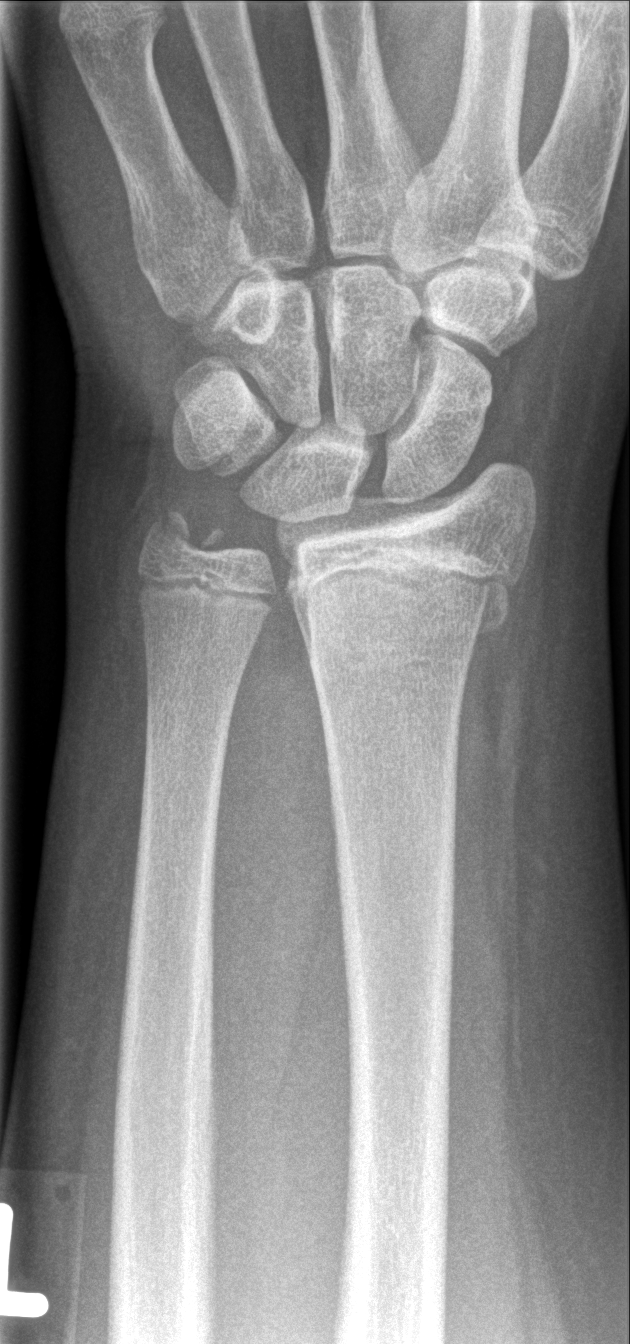

Frontal · left wrist radiograph · 14.5y M · image 90.7 mm wide · 630 by 1344 pixels
(boxes as x1,y1,x2,y2 (top-left / bottom-right, pixel units))
fracture = [285, 535, 518, 648] [136, 489, 231, 570]